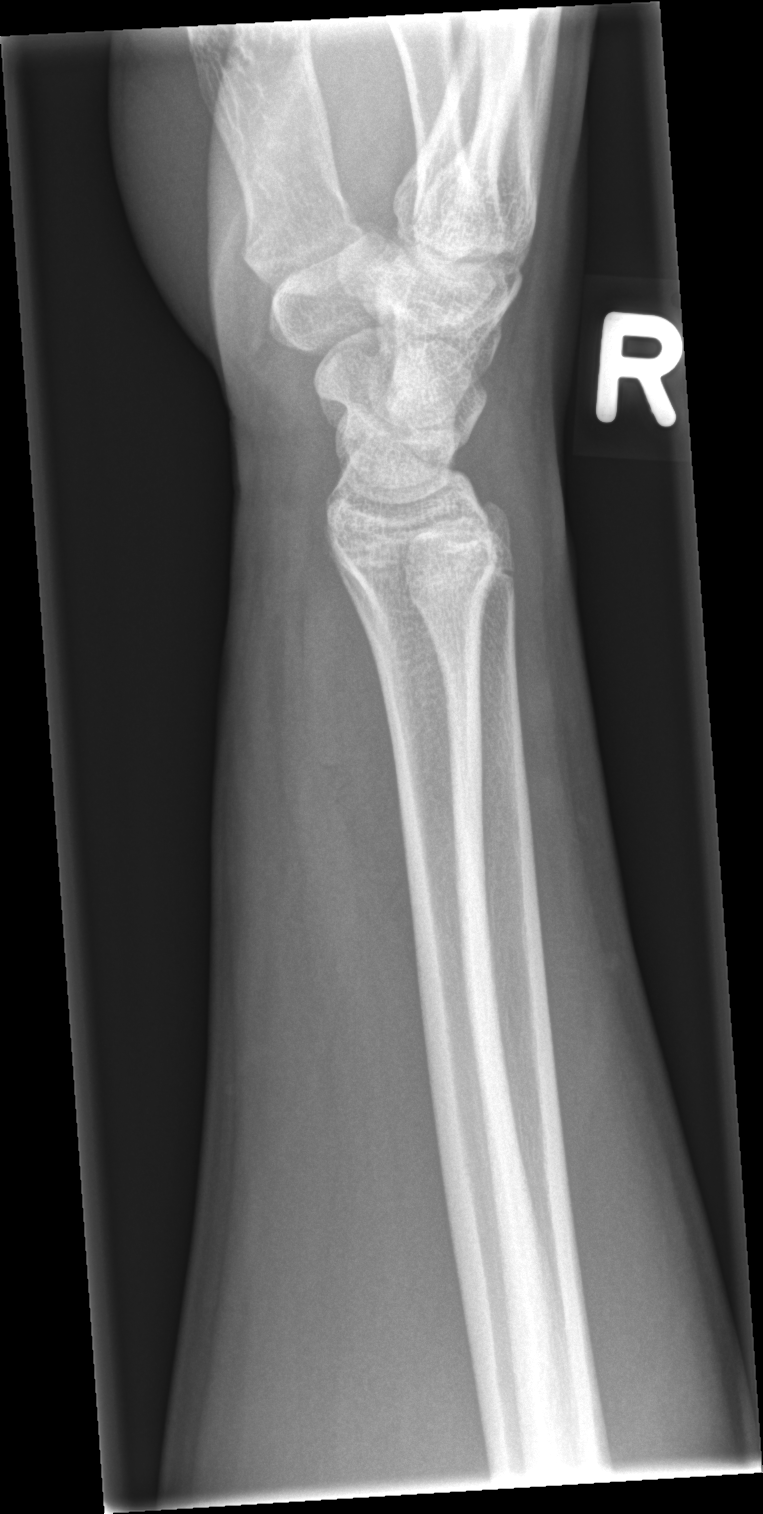 Right wrist plain radiograph of the wrist, lat projection, 763 x 1514 px.
Findings: One fracture at [x1=339, y1=540, x2=503, y2=633]. Pronator sign: [x1=291, y1=537, x2=430, y2=1005]. AO code 23r-M/2.1.